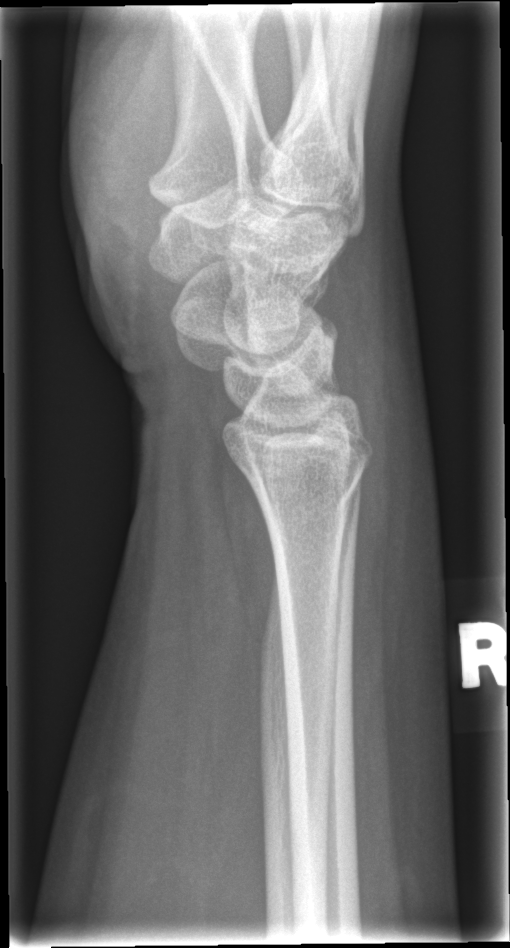
Lateral projection | Rt wrist radiograph | initial study | Siemens | image 73.4 mm wide | 510 by 948 pixels
(boxes as x1,y1,x2,y2 (top-left / bottom-right, pixel units))
AO code: 23r-M/2.1
bone fracture: 1 @ bbox(252, 459, 368, 526)